Lt wrist radiograph · lat

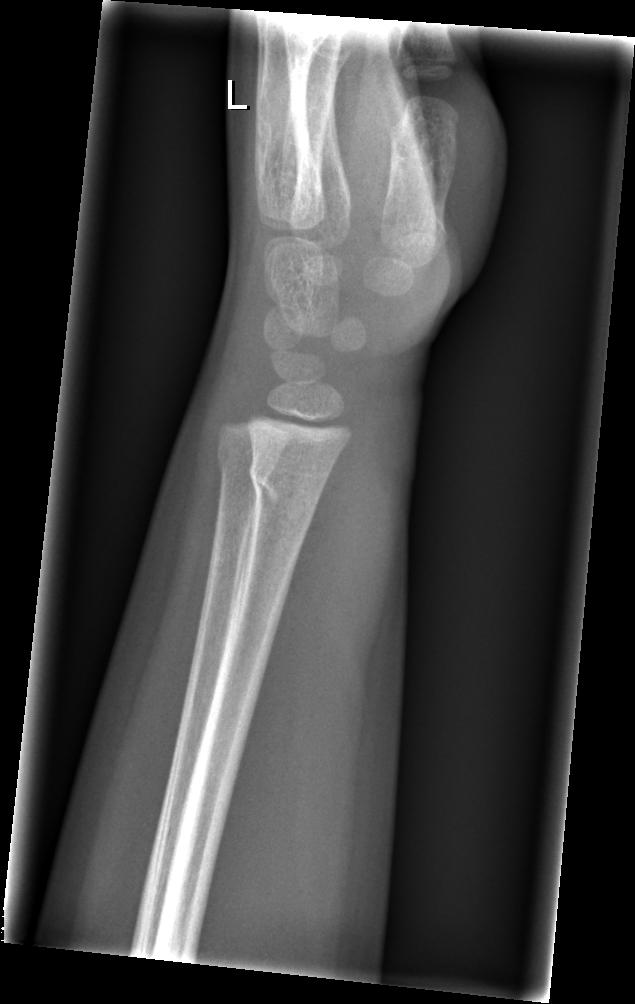 FINDINGS — (boxes as x1,y1,x2,y2 (top-left / bottom-right, pixel units)) Fractures — <244,446>-<332,520>; <213,440>-<284,489>.